Pediatric wrist radiograph, lateral view, age 9.8 y, male, follow-up study, imaged through cast, image size 555x942 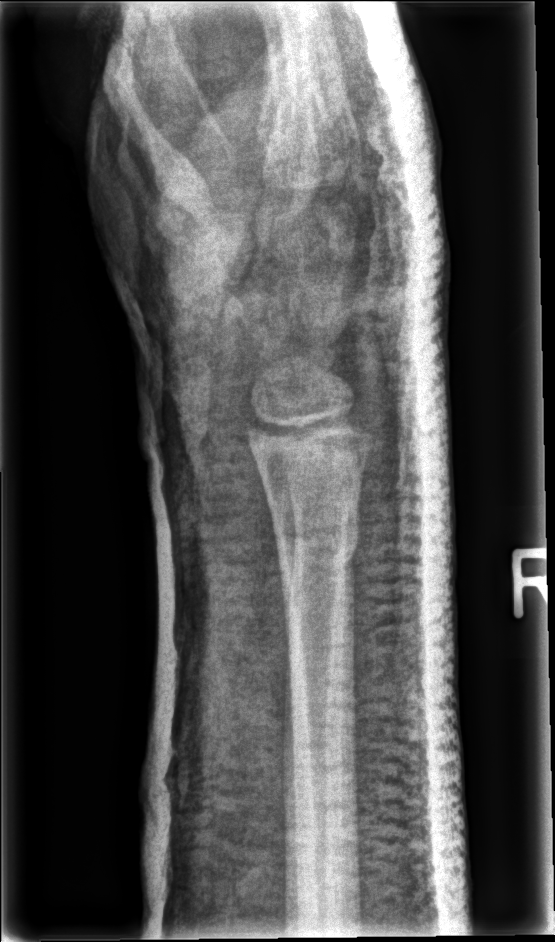

FINDINGS — (pixel coordinates, top-left origin, xyxy) Fx identified at 269 500 365 595.